Lat · L wrist radiograph · 4.3y M · presentation radiograph 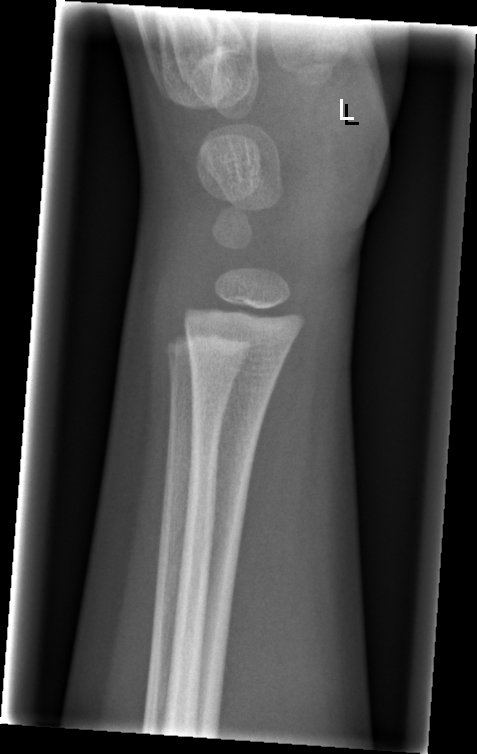 Fx = none labeled